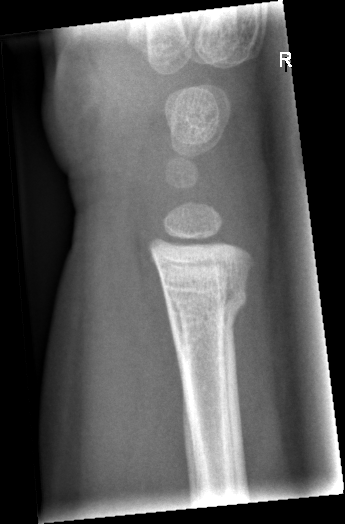

Rt wrist XR | lat projection | 345x524 —
  fracture: 1 @ (left=157, top=271, right=252, bottom=337)